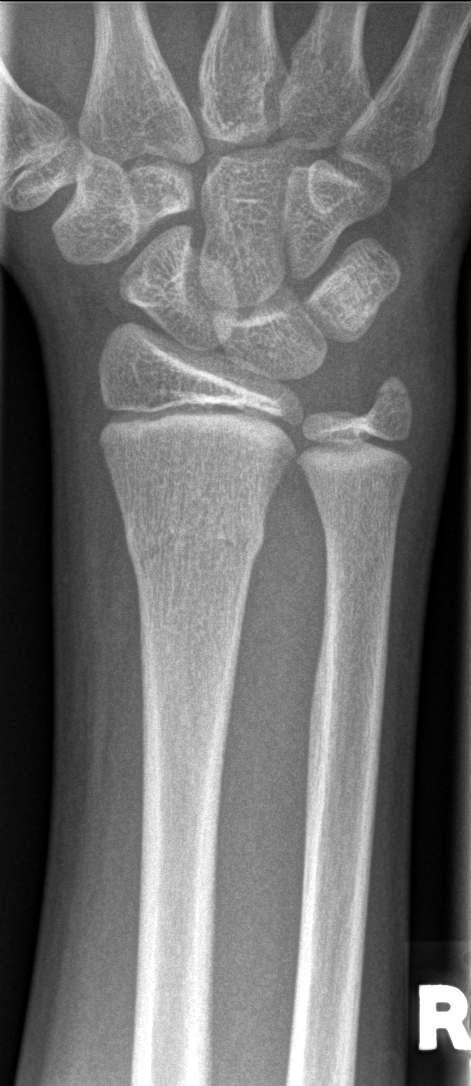
Right wrist X-ray, posteroanterior, image width 67.8 mm —
* Fracture: bbox(120, 504, 269, 576), bbox(358, 369, 414, 432).